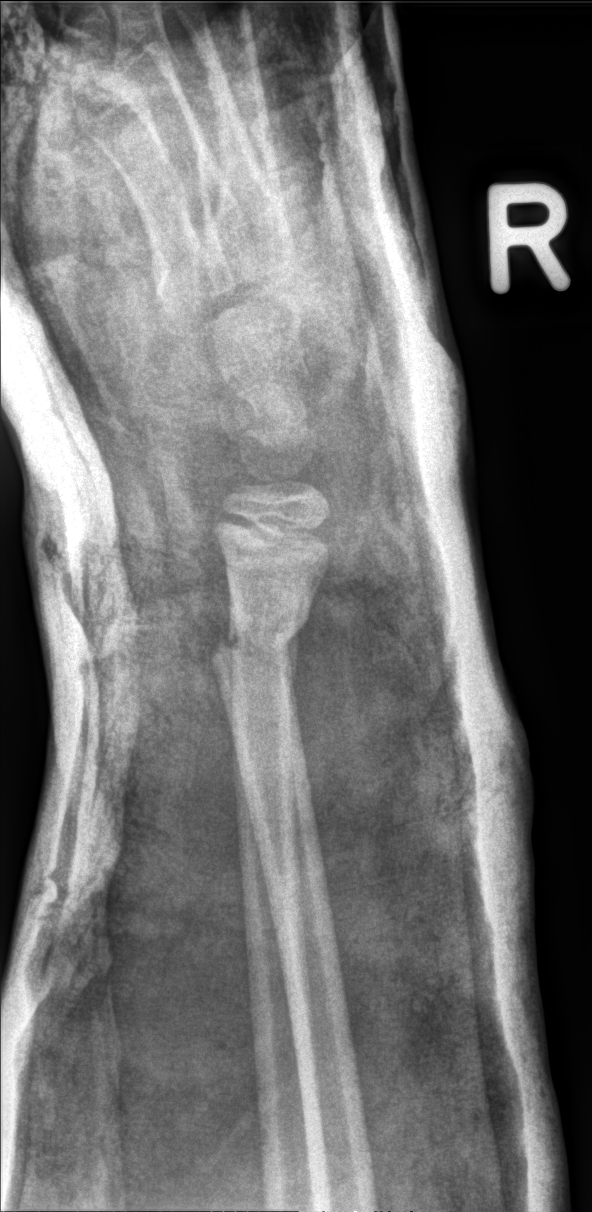

Lateral projection | R pediatric wrist radiograph | in cast:
Findings: Fracture classified AO/OTA 23-M/3.1. Bone fracture — 207,603,313,681.